Left pediatric wrist radiograph | frontal view | 10.4y M | index exam

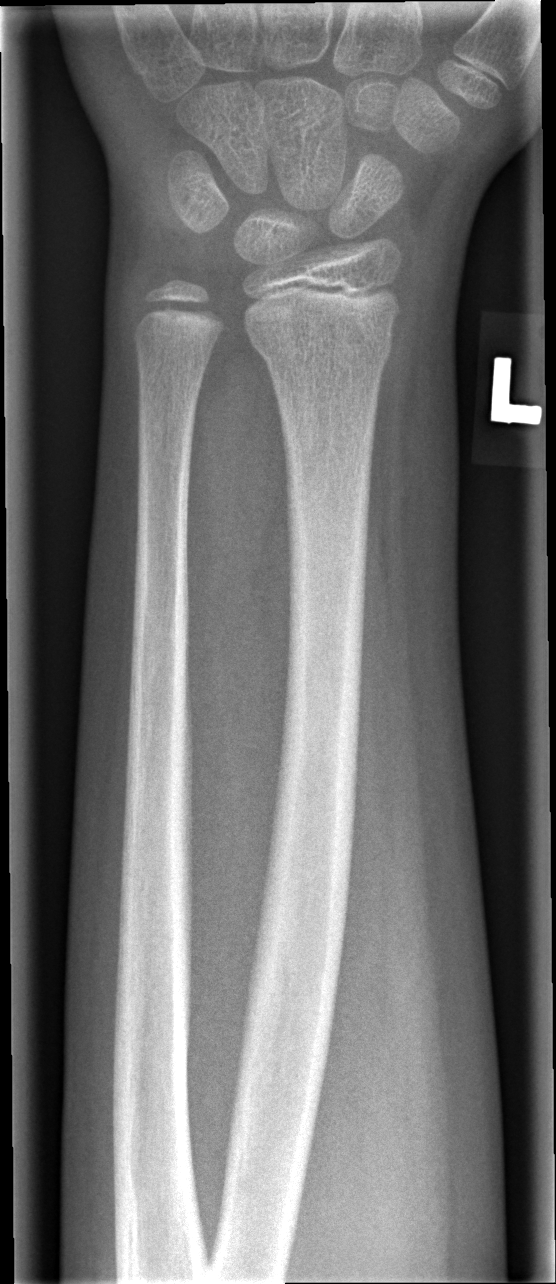
(coordinates are [x1, y1, x2, y2] in image pixels)
Q: Fracture present?
A: Bone fracture — 248,328,395,380